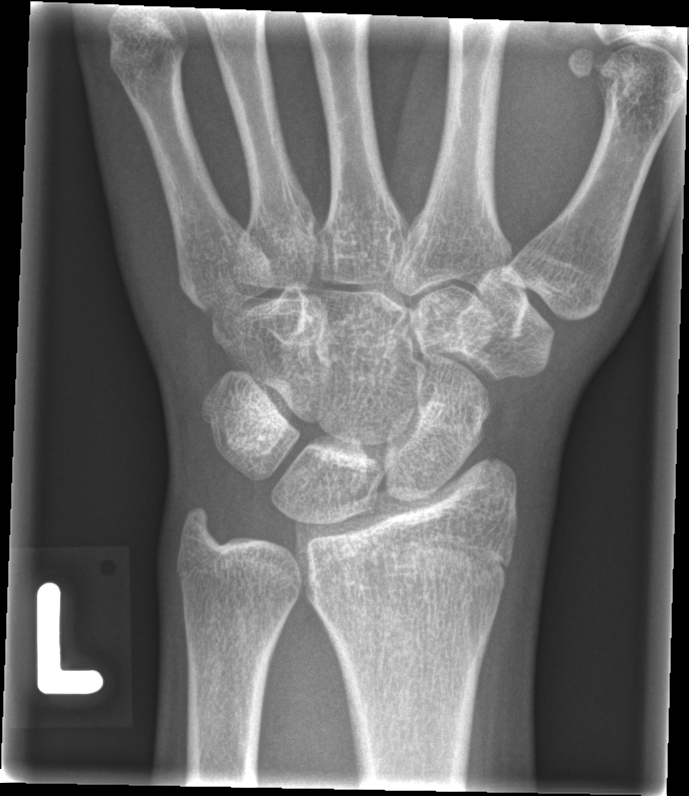 PA projection, Lt wrist XR, index exam.
Fx: none labeled